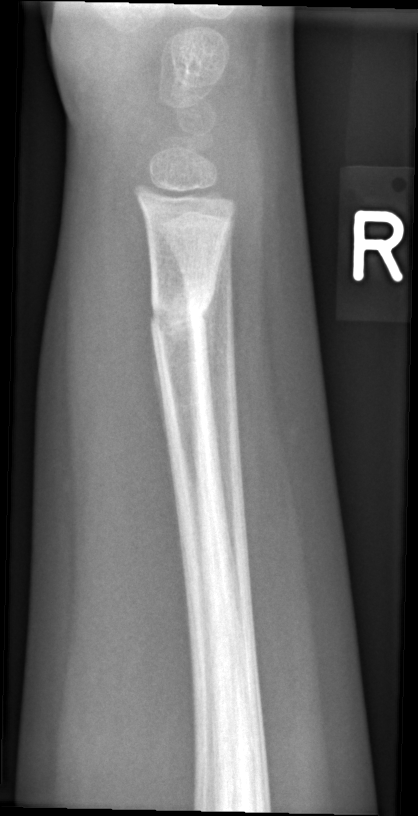 Lateral projection | right wrist plain radiograph of the wrist | pediatric patient (male, age 4.1) | Siemens:
FINDINGS — One periosteal reaction at 200,237,226,439. One Fx at 147,285,215,347. Osteopenic. Fracture classified AO/OTA 23r-M/3.1.